R wrist plain film | lateral | 6.3-year-old male | 450 by 794 pixels: 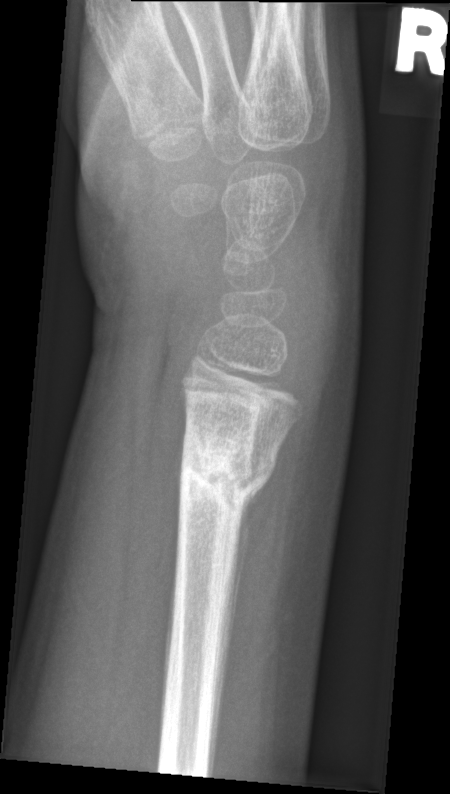
FINDINGS — Periosteal reaction — 224 482 267 682. Bone fracture — 176 429 279 533. Osteopenia.